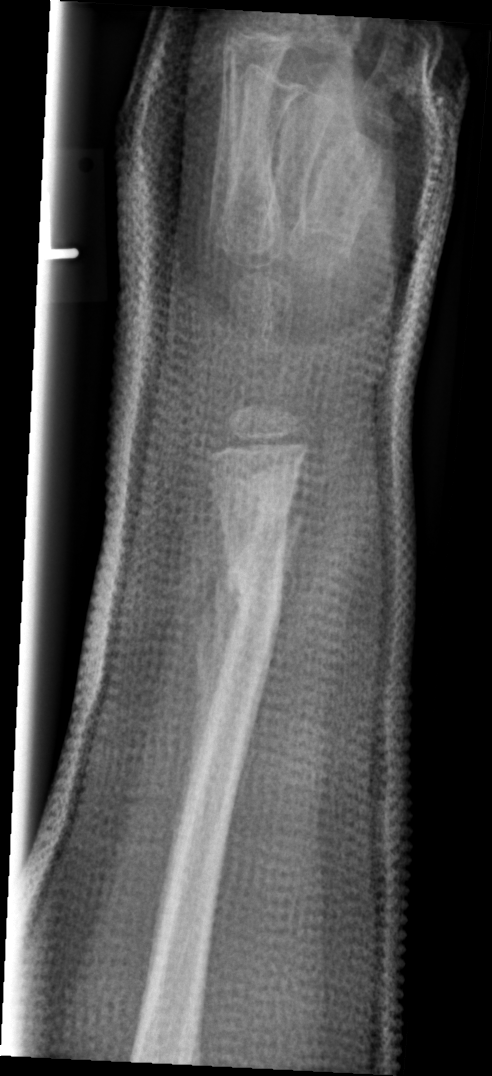

L wrist X-ray | lat —
FINDINGS — Fx — <212,521>-<291,642>.